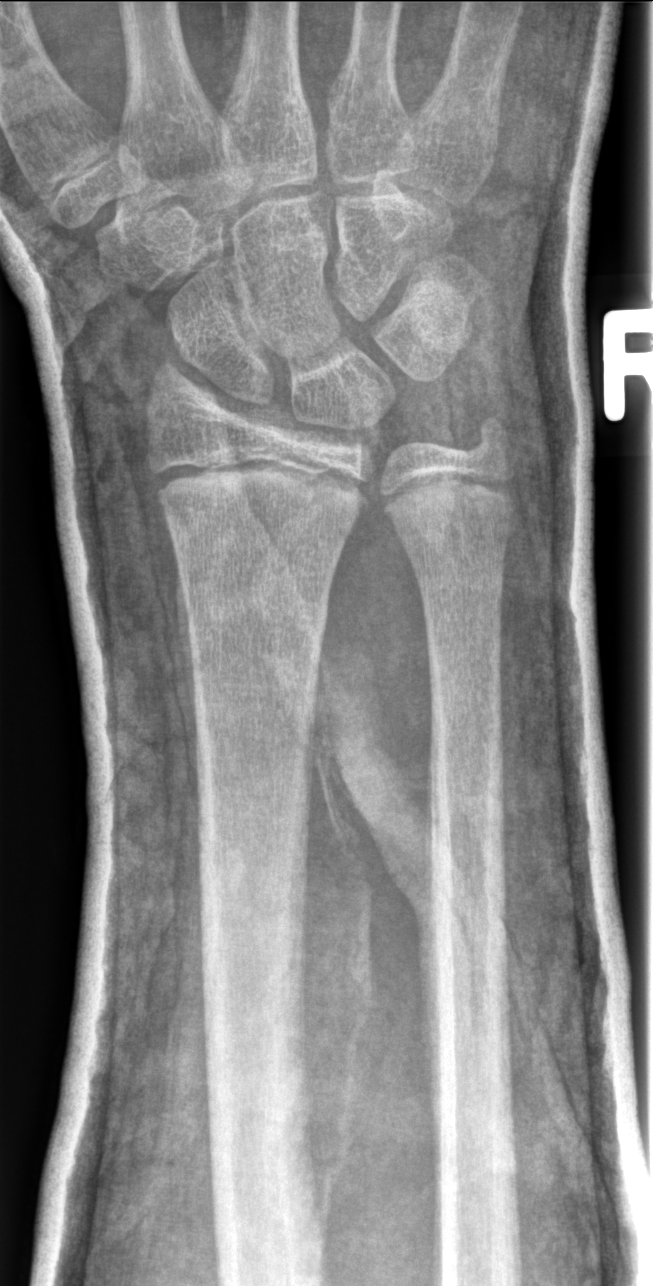
R wrist radiograph, PA projection, in cast:
FINDINGS — One Fx at <178,583>-<336,653>.